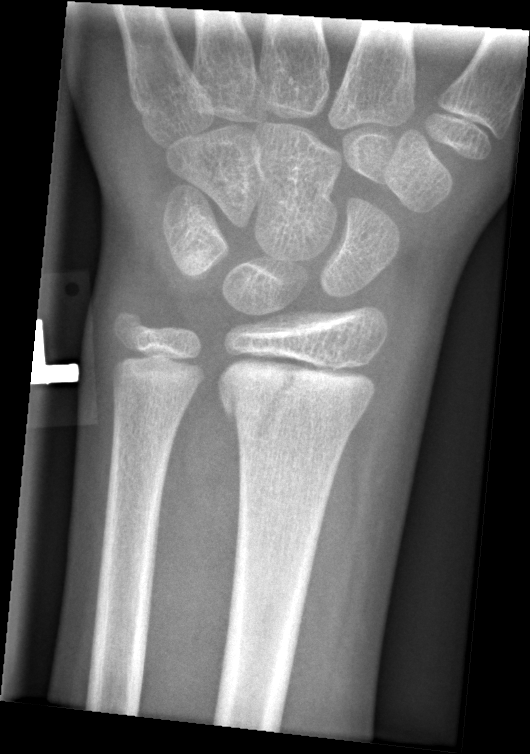
PA/AP | Lt wrist XR | 8.8y M | 530 x 754 px:
• Coordinates are [x1, y1, x2, y2] in image pixels.
• Fractures — (left=218, top=359, right=379, bottom=445) (left=105, top=296, right=153, bottom=347).
• Fracture classified AO/OTA 23r-E/2.1; 23u-E/7.